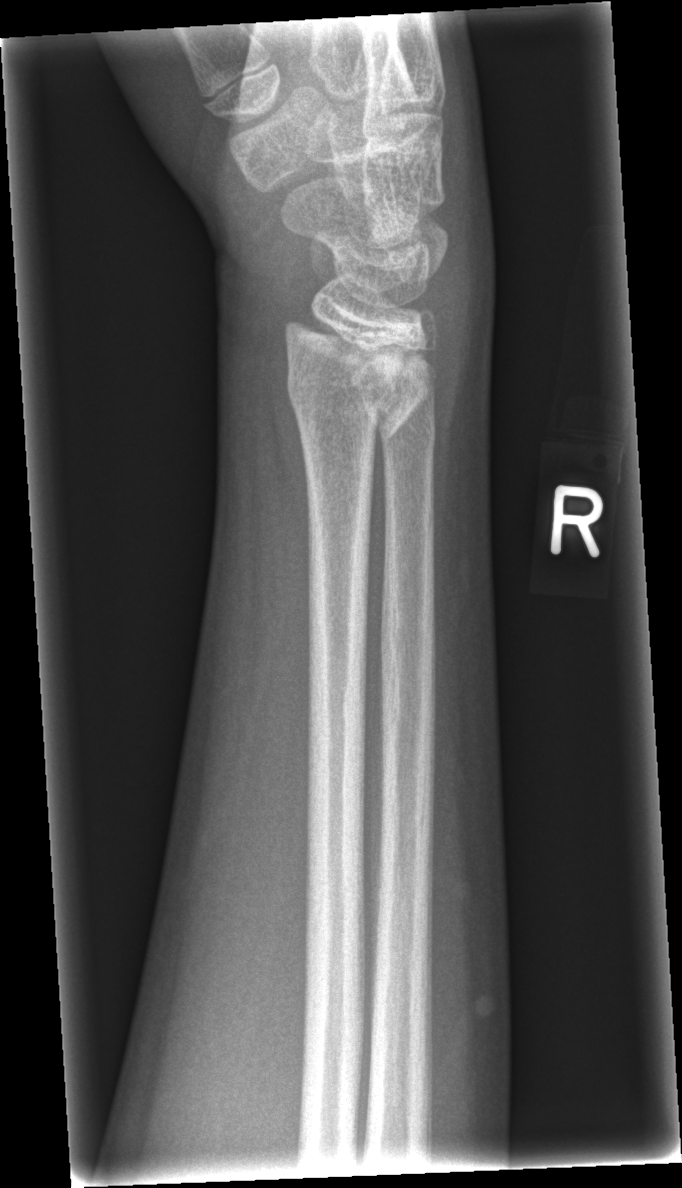 R pediatric wrist radiograph | lat view | 10.7-year-old female | detector: Siemens | 98.2 mm image width | 682 by 1188 pixels —
Findings: Fracture: (283, 347, 439, 450). Fracture classified AO/OTA 23r-E/2.1; 23u-M/2.1; 23u-E/7.